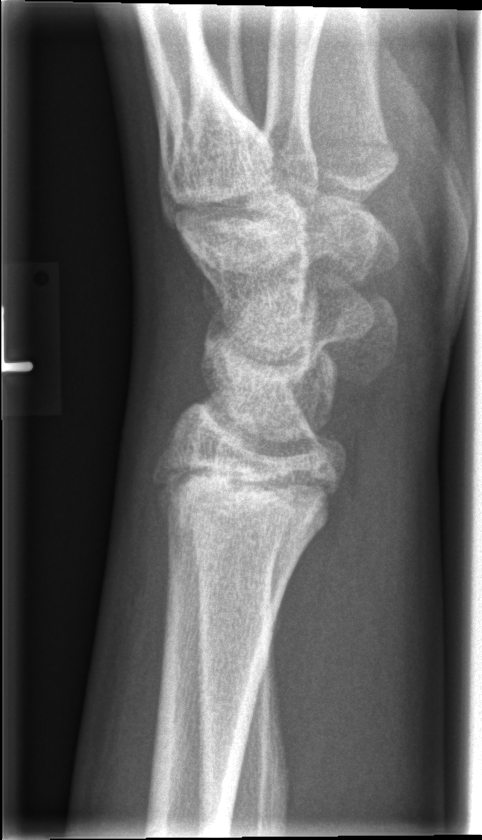 Lat view, L wrist radiograph, 15.3y M, detector: Siemens, image size 482x840.
Pixel coordinates, top-left origin, xyxy.
Fracture — (left=148, top=446, right=341, bottom=529).
Osteopenia.
AO/OTA classification: 23r-E/2.1; 23u-E/7.